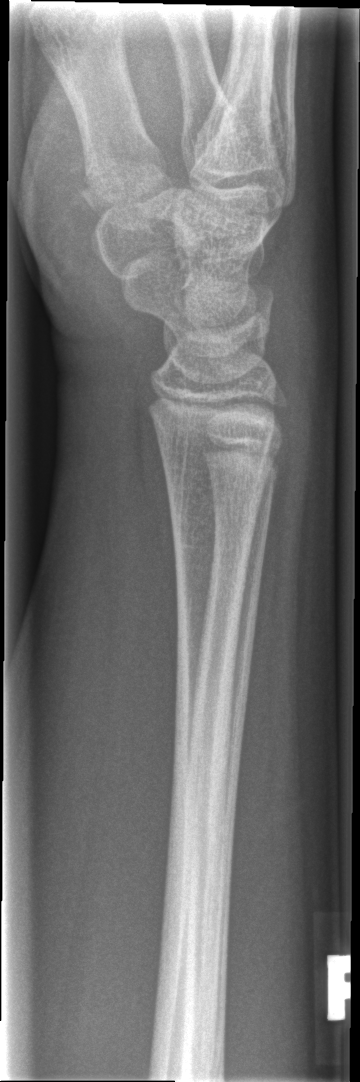 Rt pediatric wrist radiograph | lat view | initial study | acquired on Siemens | image 51.8 mm wide | 360 x 1082 px:
Bone fracture: none labeled